PA/AP view, L pediatric wrist radiograph, imaged through cast:

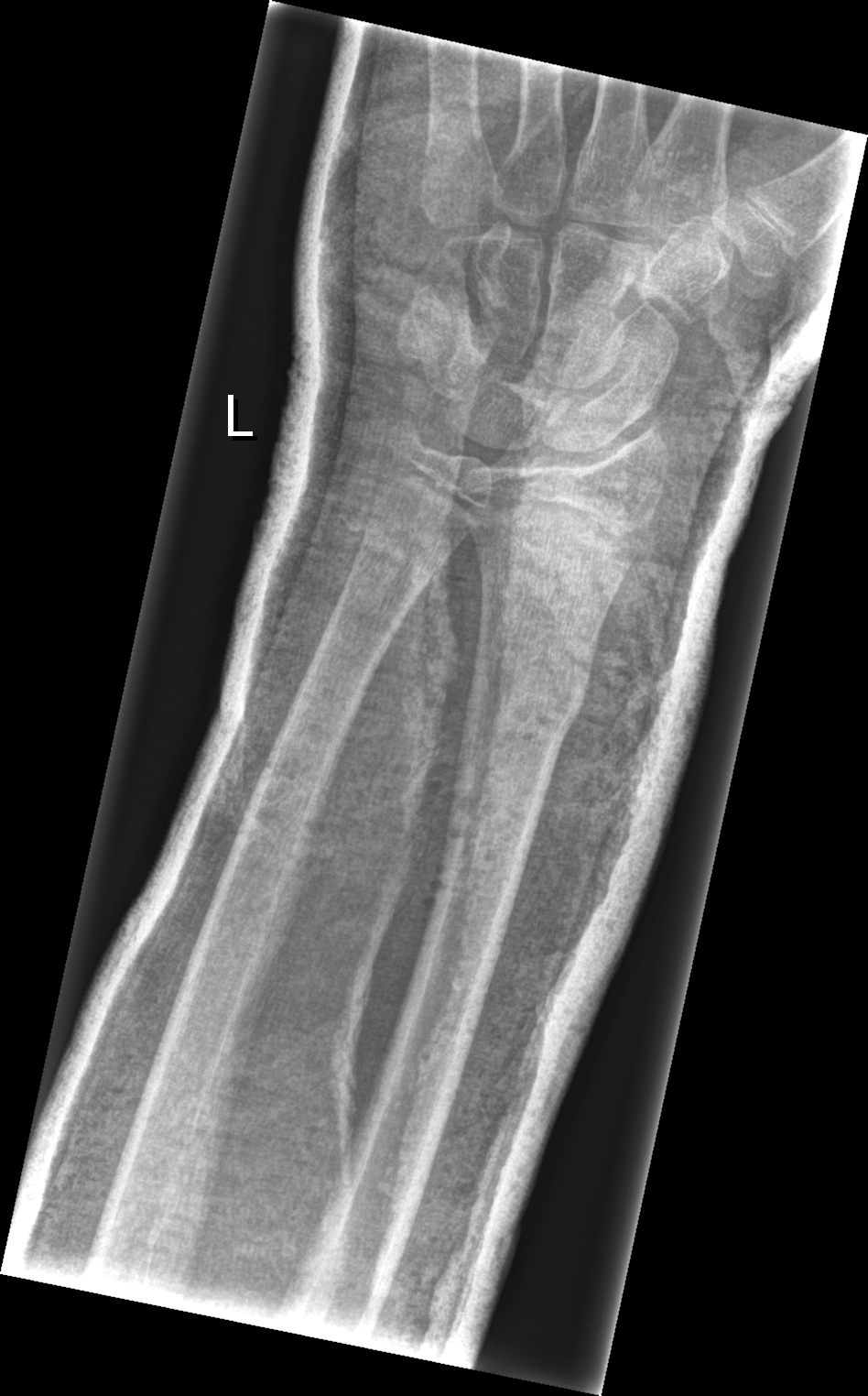
Pixel coordinates, top-left origin, xyxy. AO code 23r-M/2.1. Bone fracture — [465, 643, 591, 739].